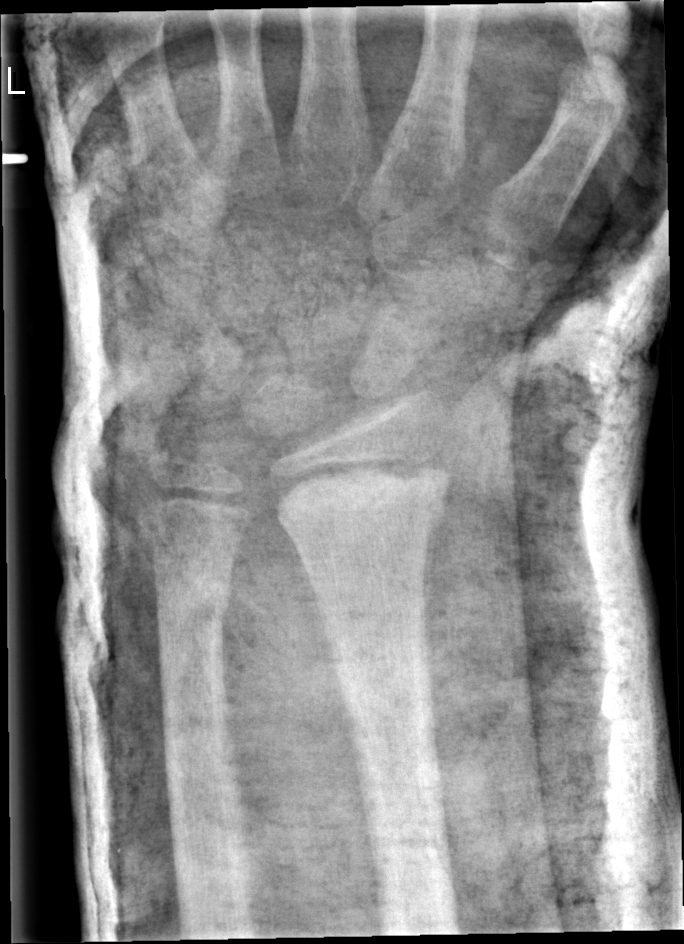
Left wrist plain film | PA/AP | imaged through cast | image width 98.5 mm —
Findings: Fx: [265, 453, 458, 546] [152, 567, 234, 630].